L wrist XR | PA projection
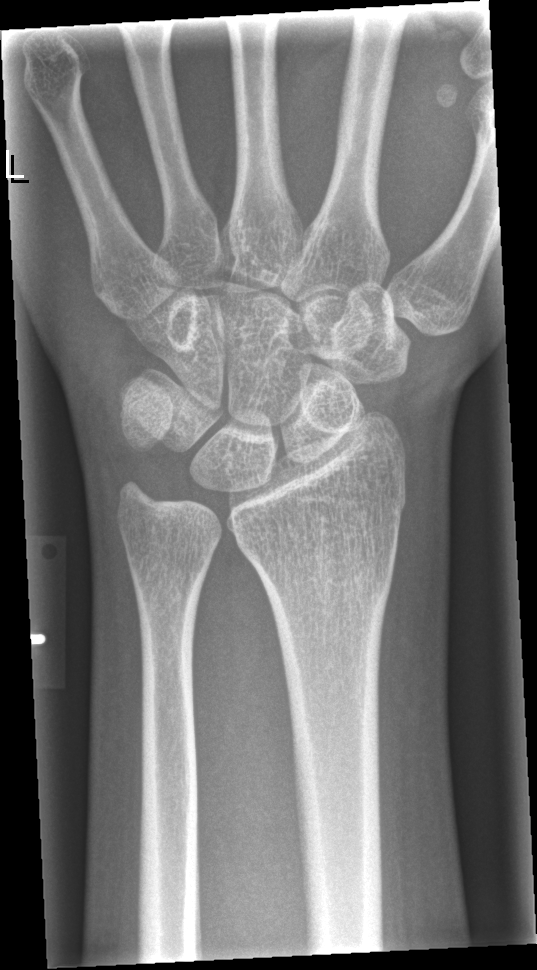 Fx: none labeled